Right wrist radiograph | PA/AP | pediatric patient (boy, age 11.5) | follow-up study | image size 582x958
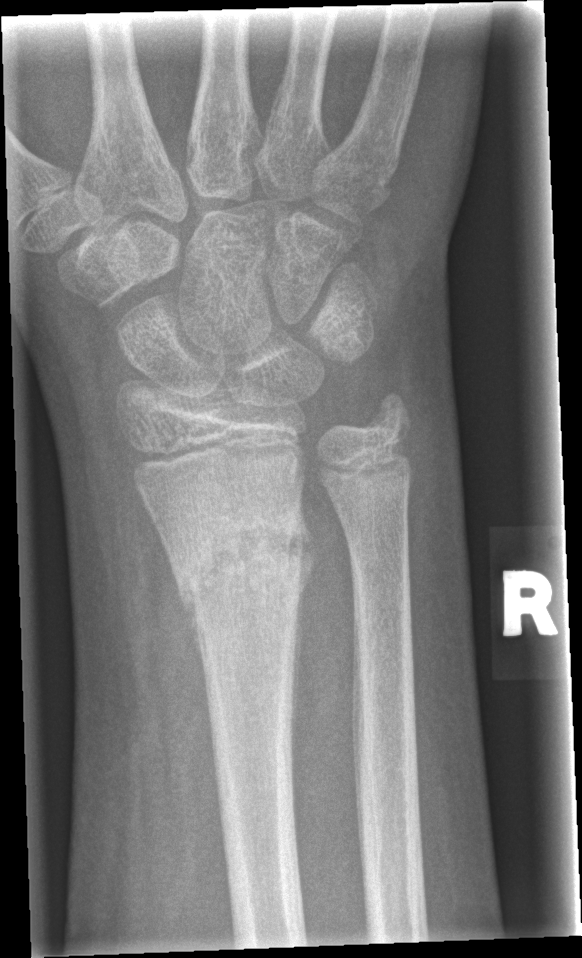 Findings: (boxes as x1,y1,x2,y2 (top-left / bottom-right, pixel units)) Fracture identified at (left=166, top=498, right=320, bottom=630), (left=361, top=390, right=415, bottom=448). AO code 23r-M/3.1; 23u-E/7. Periosteal thickening — (left=291, top=489, right=317, bottom=751).